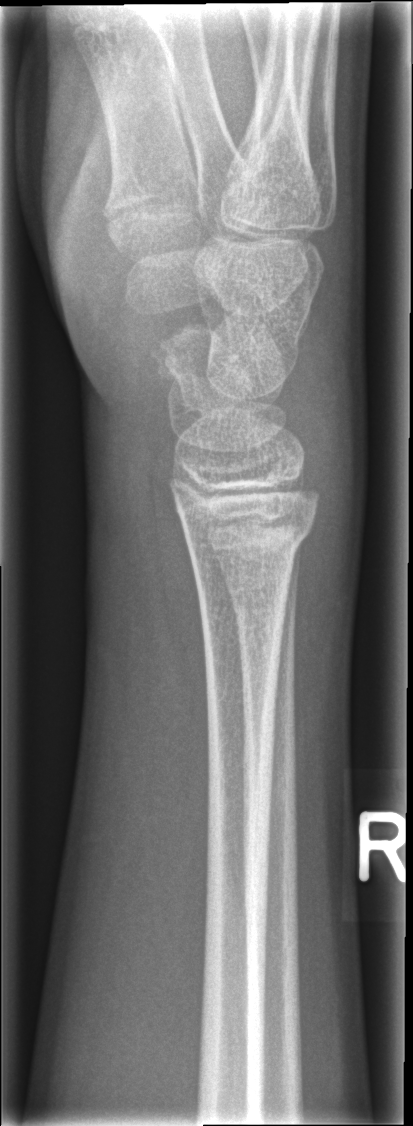

Lateral projection, right wrist plain radiograph of the wrist —
(boxes as x1,y1,x2,y2 (top-left / bottom-right, pixel units))
bone fracture: 1 @ [174, 505, 317, 572]
AO/OTA: 23r-M/2.1